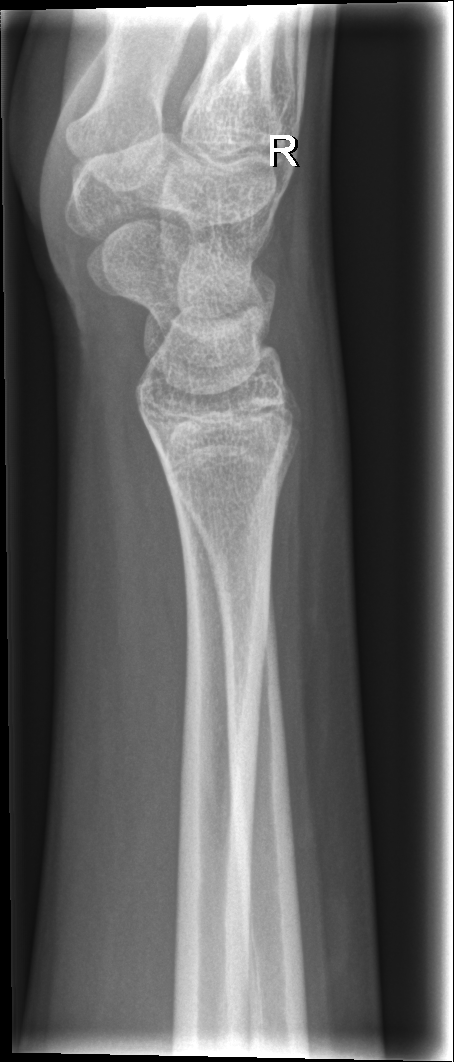 Right wrist X-ray, lateral view, 14.4y F
Coordinates are [x1, y1, x2, y2] in image pixels. Soft-tissue swelling identified at bbox(277, 291, 353, 526). One bone fracture at bbox(157, 431, 297, 514).